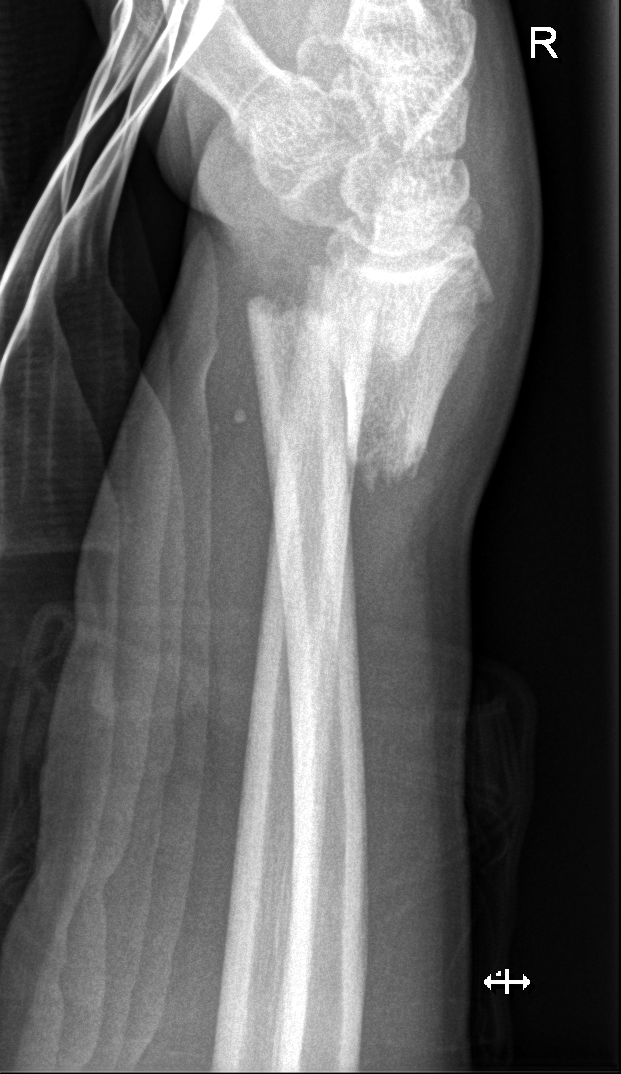

Lat view · right wrist radiograph · age 12.9 y, male · initial study · Siemens · 621 by 1074 pixels
Bounding boxes in image-pixel xyxy. Bone fractures — (245, 284, 436, 498); (298, 249, 436, 365). AO/OTA classification: 23-M/3.1.